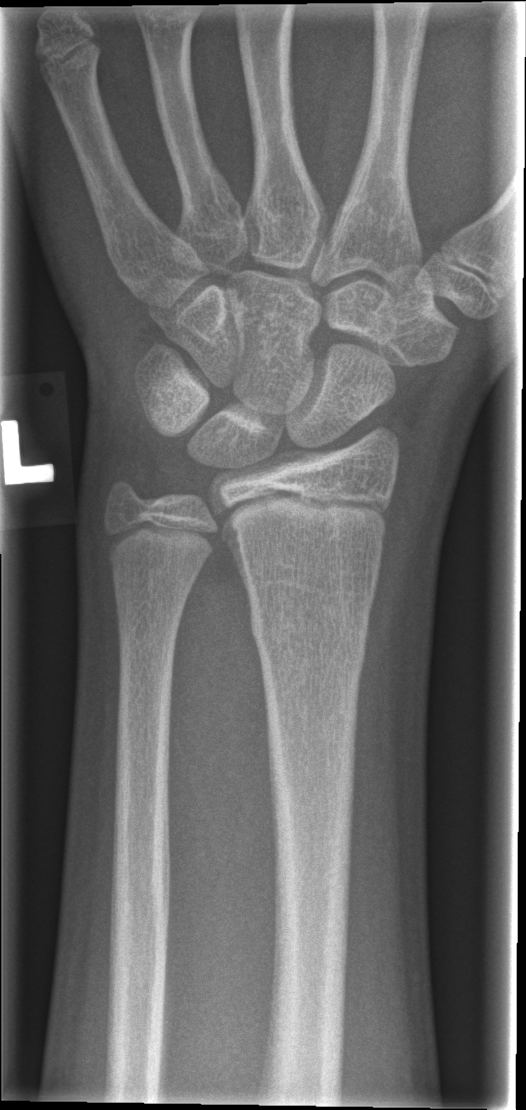
Posteroanterior · left wrist plain radiograph of the wrist · initial study · Siemens —
Fracture: (left=245, top=593, right=372, bottom=679).
Fracture classified AO/OTA 23r-M/2.1.